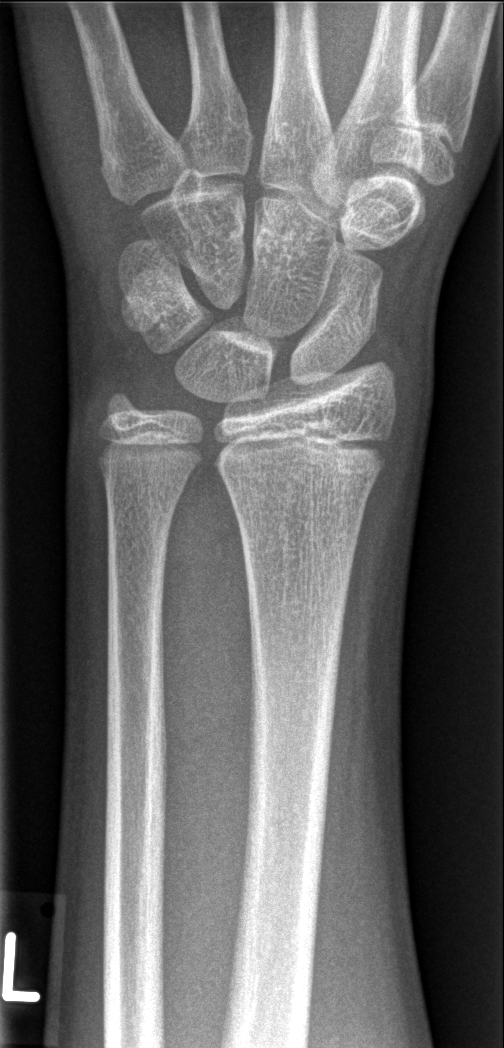
AP view | left pediatric wrist radiograph | 12.4-year-old girl:
Fracture present, though not clearly seen in this view. AO/OTA classification: 23r-M/2.1.